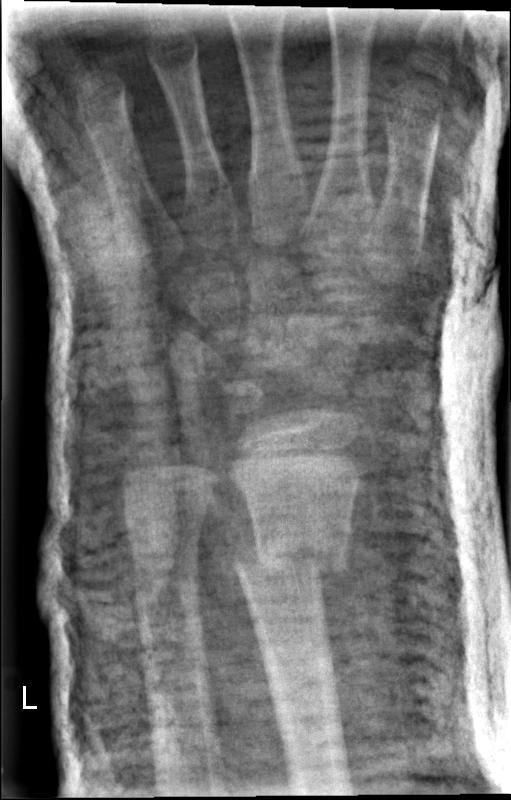 Frontal; left pediatric wrist radiograph; 6.5y F; detector: Siemens; 511 by 800 pixels.
{
  "_coords": "bounding boxes in image-pixel xyxy",
  "ao": "23r-M/3.1; 23u-M/2.1",
  "fracture": "2 @ [230, 517, 357, 600] [119, 487, 213, 538]"
}